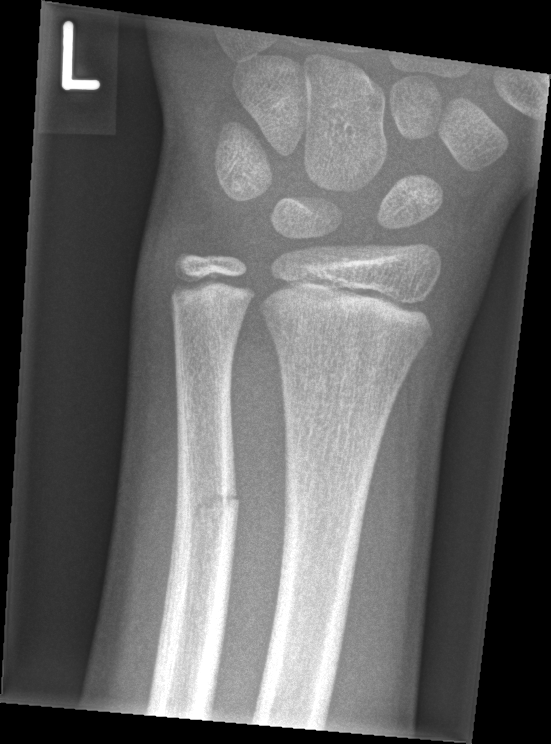
Frontal, L pediatric wrist radiograph, 10-year-old male, 551x744.
(bounding boxes in image-pixel xyxy)
Fx: [x1=166, y1=468, x2=247, y2=562]
AO/OTA: 22u-D/2.1